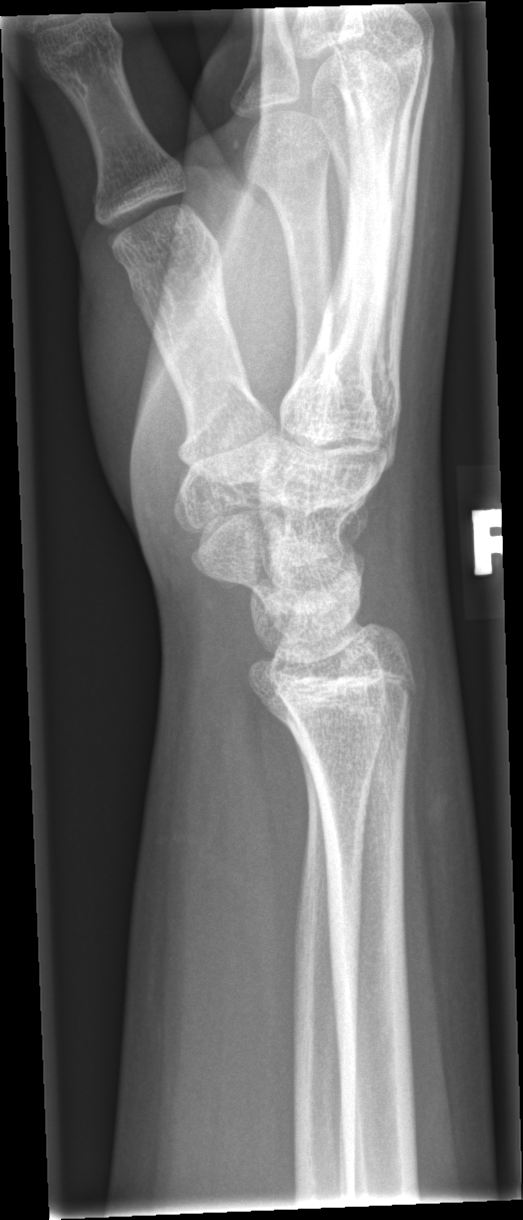 Lat · R wrist XR · female, 15.2 yo
Q: Is there a fracture?
A: Fracture: none labeled